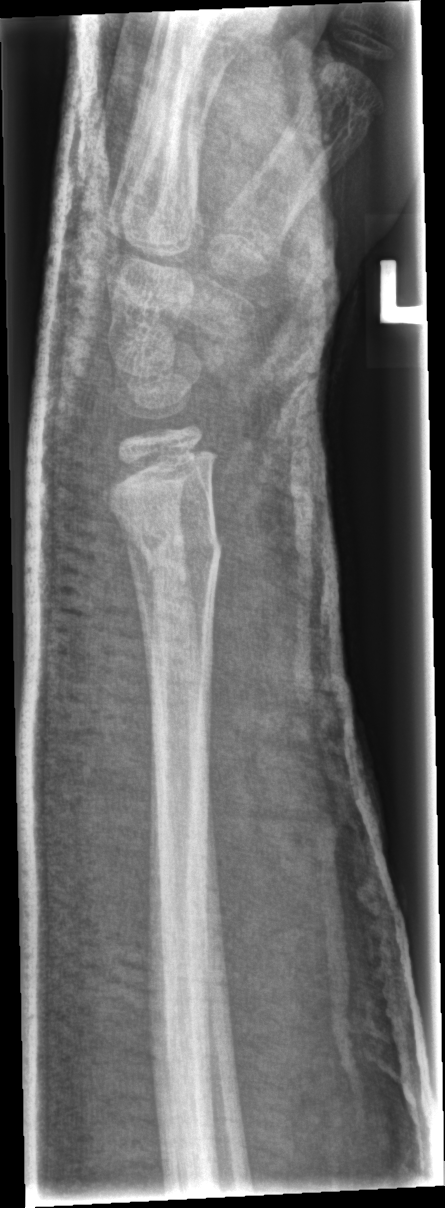 Lateral projection · Lt pediatric wrist radiograph · 7.4y F · cast in situ —
Boxes as x1,y1,x2,y2 (top-left / bottom-right, pixel units). Fracture classified AO/OTA 23r-M/3.1. Bone fracture identified at 128,525,223,588.